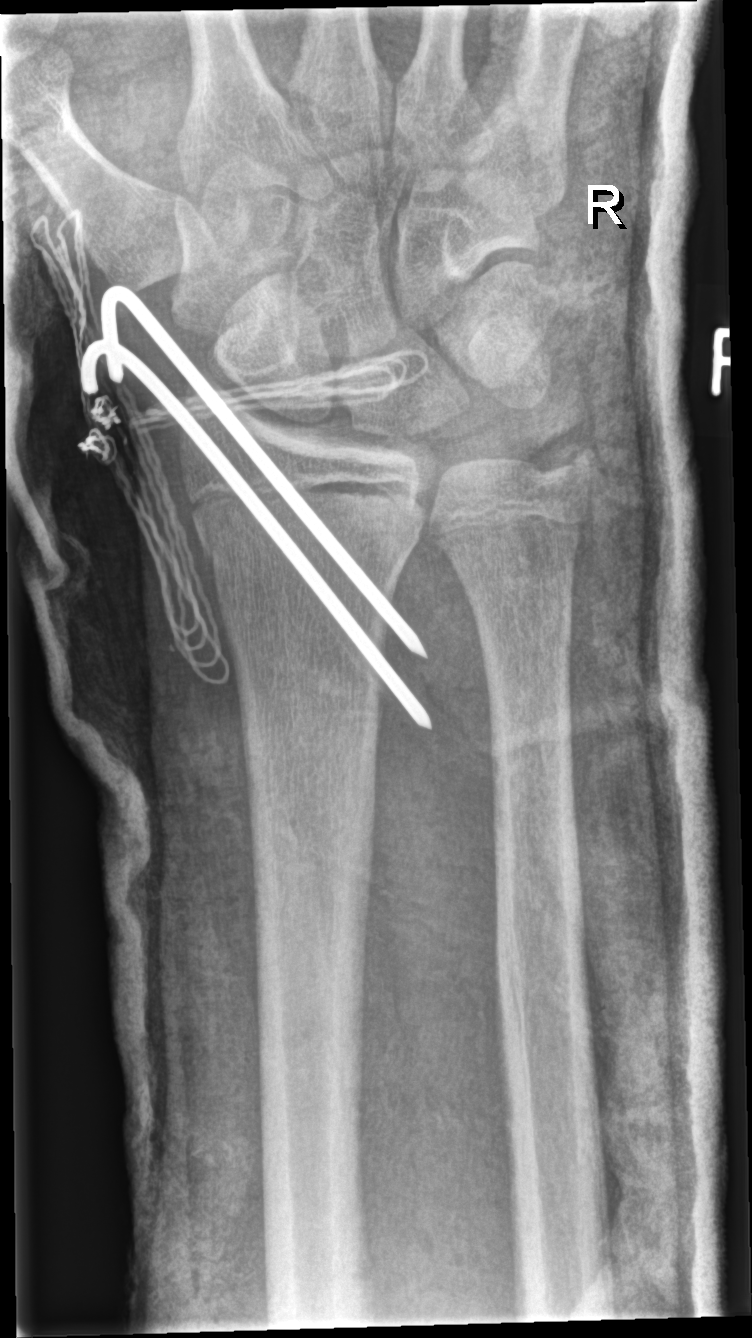
PA, Rt wrist XR, cast present, detector: Siemens —
FINDINGS: (pixel coordinates, top-left origin, xyxy) Metallic hardware — (left=80, top=286, right=433, bottom=730). Fx — (left=188, top=472, right=429, bottom=570); (left=535, top=426, right=603, bottom=494). Fracture classified AO/OTA 23r-E/2.1; 23u-E/7.